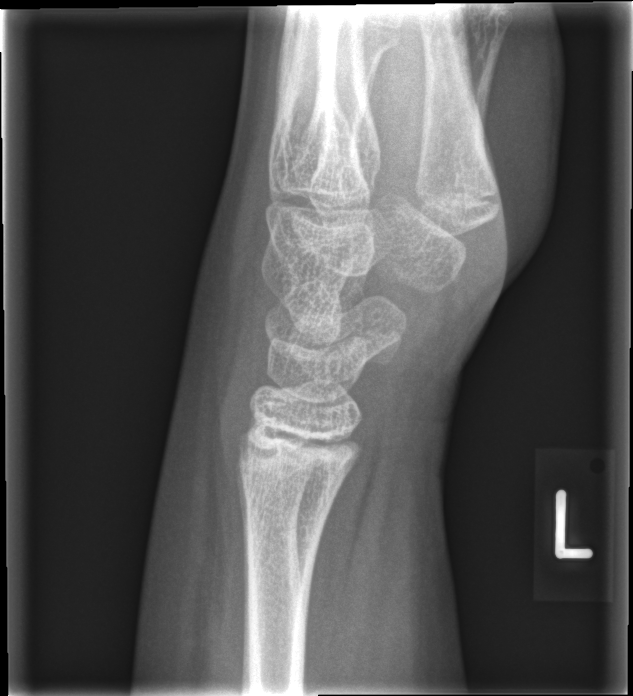 Left wrist radiograph | lateral | 10.3-year-old female.
Q: Is there a fracture?
A: No fracture annotation